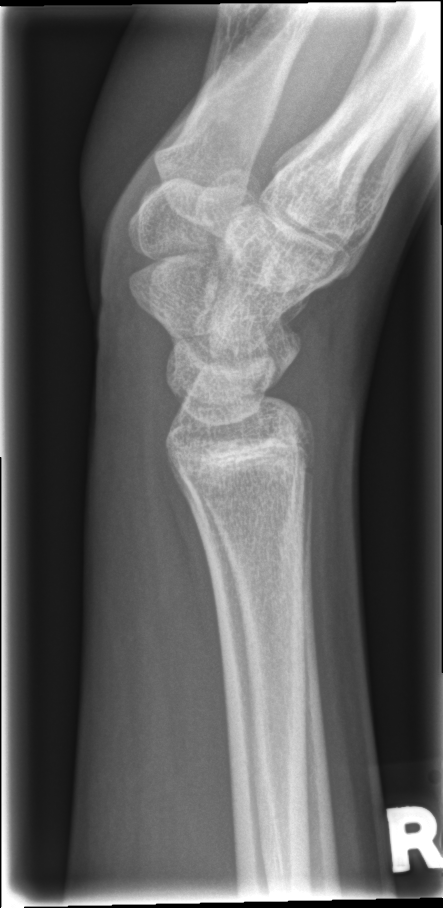 Lat projection; right pediatric wrist radiograph.
No Fx annotated.